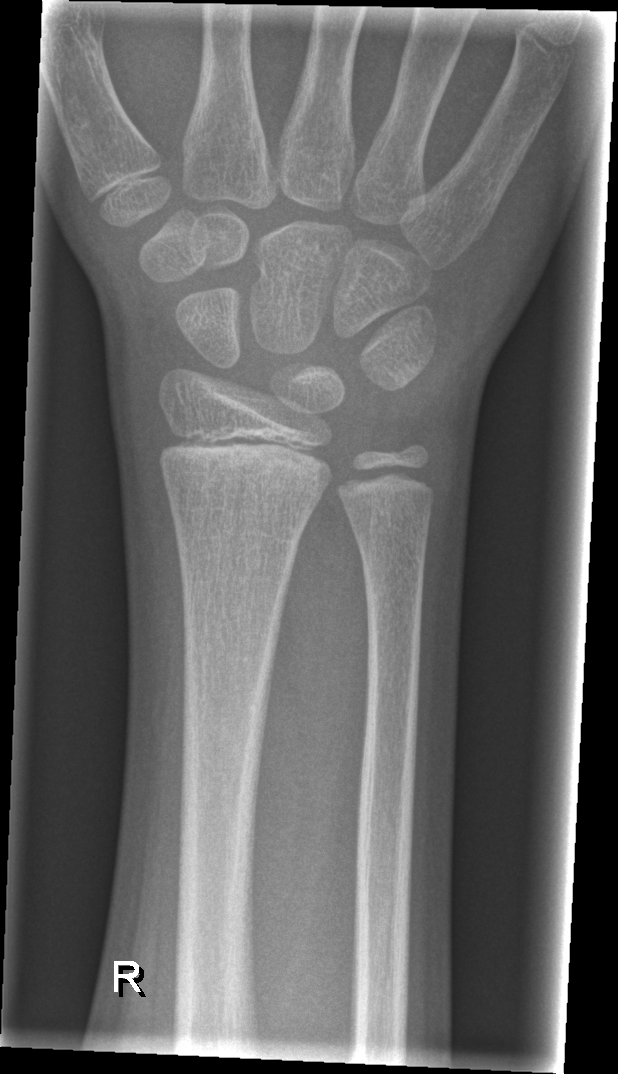 PA view, Rt wrist XR, 9.7y M, index exam, image 89.0 mm wide.
(pixel coordinates, top-left origin, xyxy)
Bone fracture: 1 @ [x1=164, y1=500, x2=317, y2=547]
AO classification: 23r-M/2.1